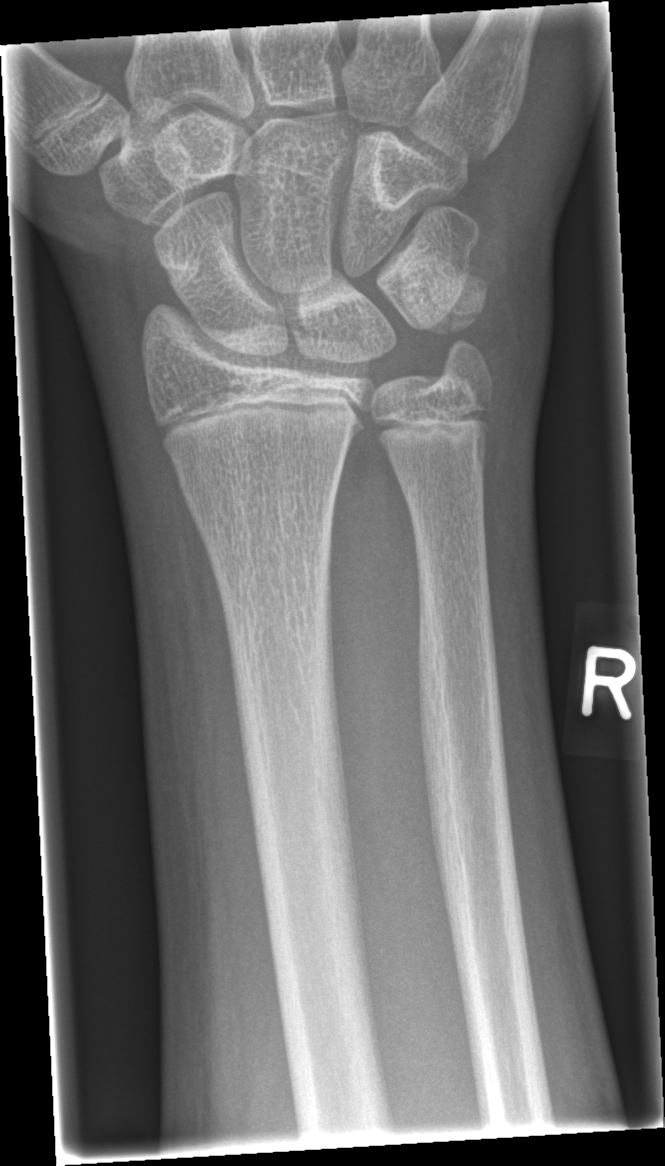

PA/AP projection · Rt wrist X-ray · initial study · detector: Siemens
No fracture annotation.